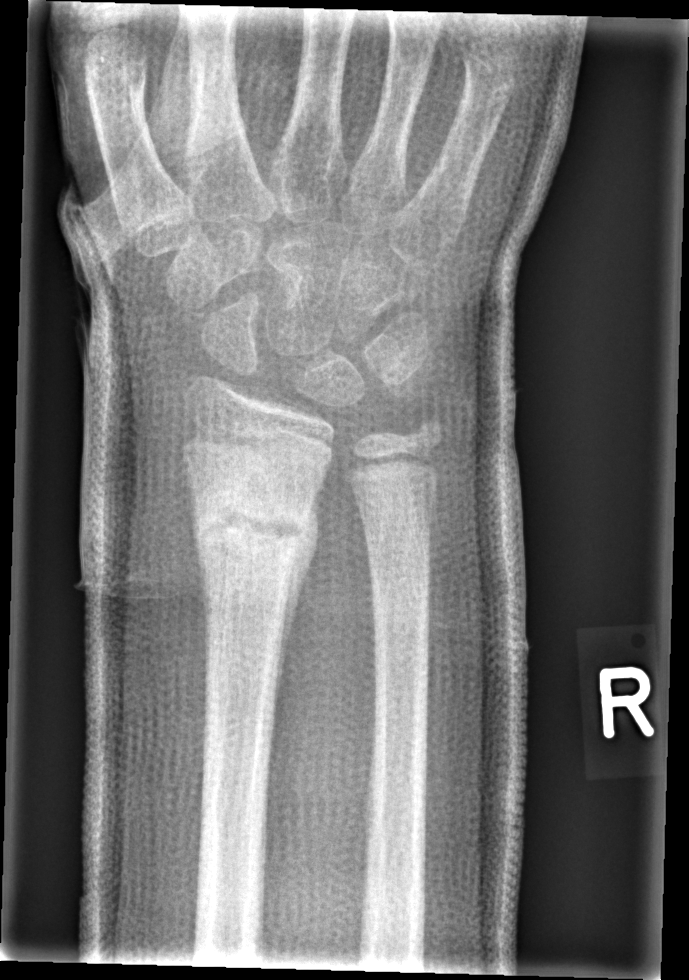
Frontal view · Rt pediatric wrist radiograph · 8.8y F · imaged through cast:
Periosteal new bone: [275, 472, 324, 707]. Fx — [186, 479, 322, 582].